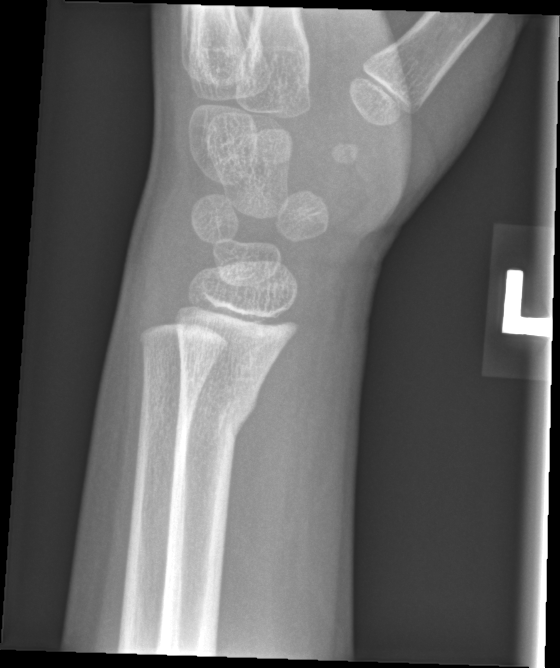

Left wrist radiograph · lat · age 7.6 y, male —
(boxes as x1,y1,x2,y2 (top-left / bottom-right, pixel units))
Fx = 174 389 262 443